Lt plain radiograph of the wrist; PA; 14.4y M; in cast —
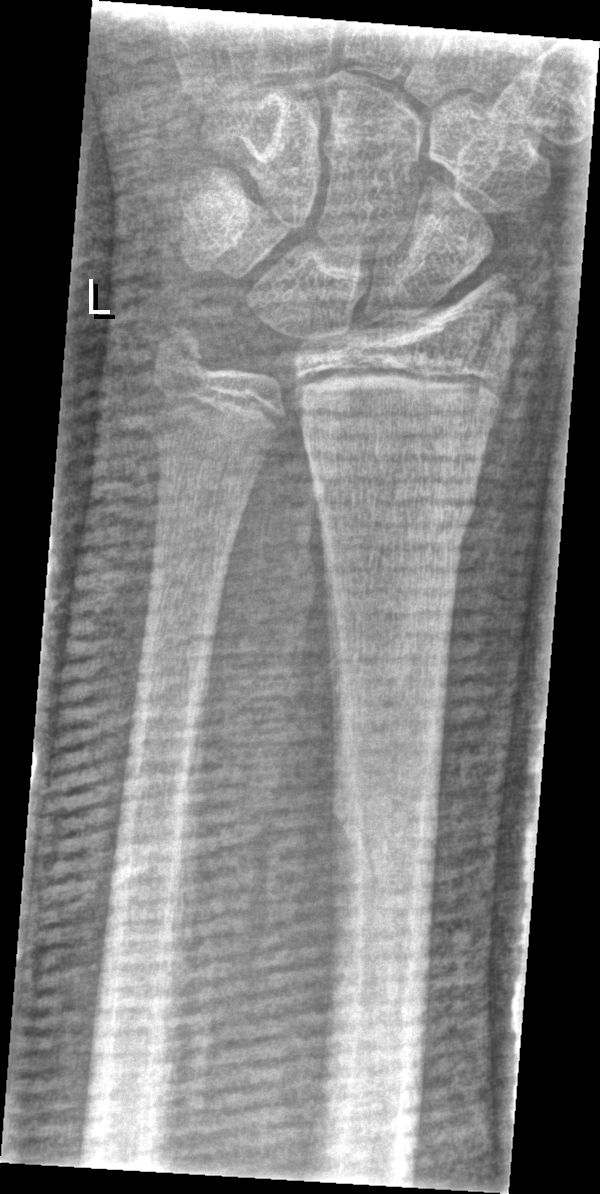
Fx — <303,463>-<482,555>; <142,307>-<220,391>. AO code 23r-M/2.1; 23u-E/7.